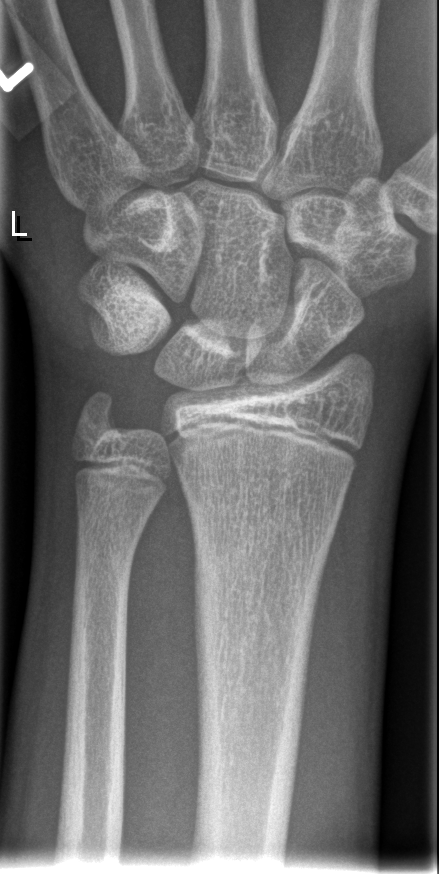

L wrist XR; AP projection; boy, 16.5 yo; 439 x 874 px —
bone fracture = none labeled